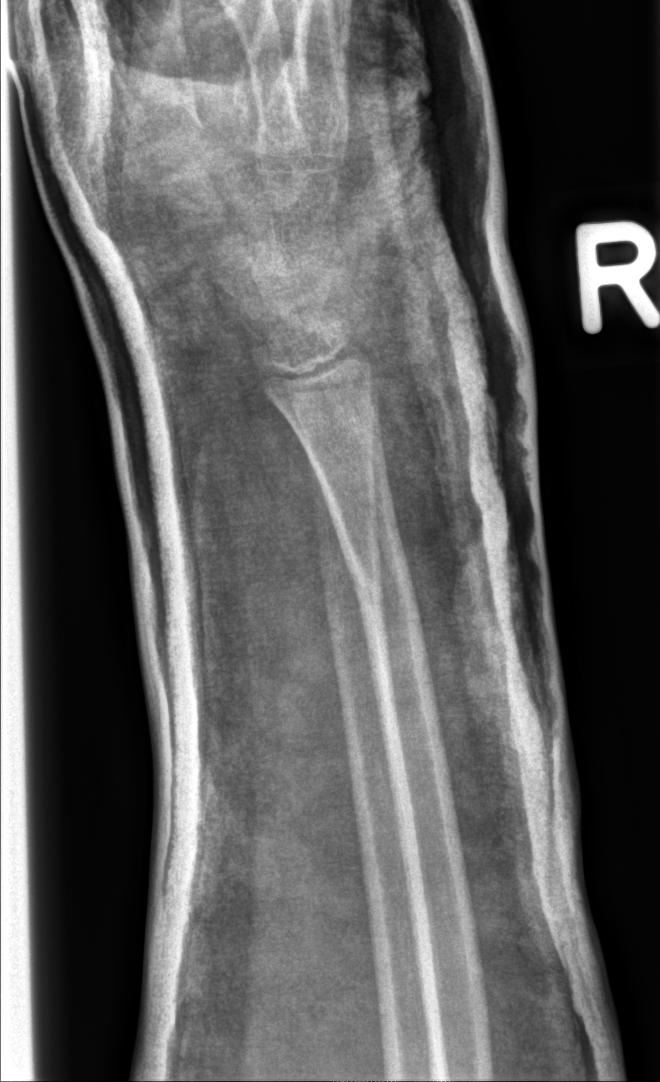 Lateral · right wrist plain radiograph of the wrist · age 8 y, girl · imaged through cast · 95.0 mm image width —
FINDINGS: (bounding boxes in image-pixel xyxy) One Fx at (344, 543, 415, 608). AO code 22r-D/2.1; 23u-M/2.1.